Left wrist radiograph; lat; pediatric patient (male, age 8.8).

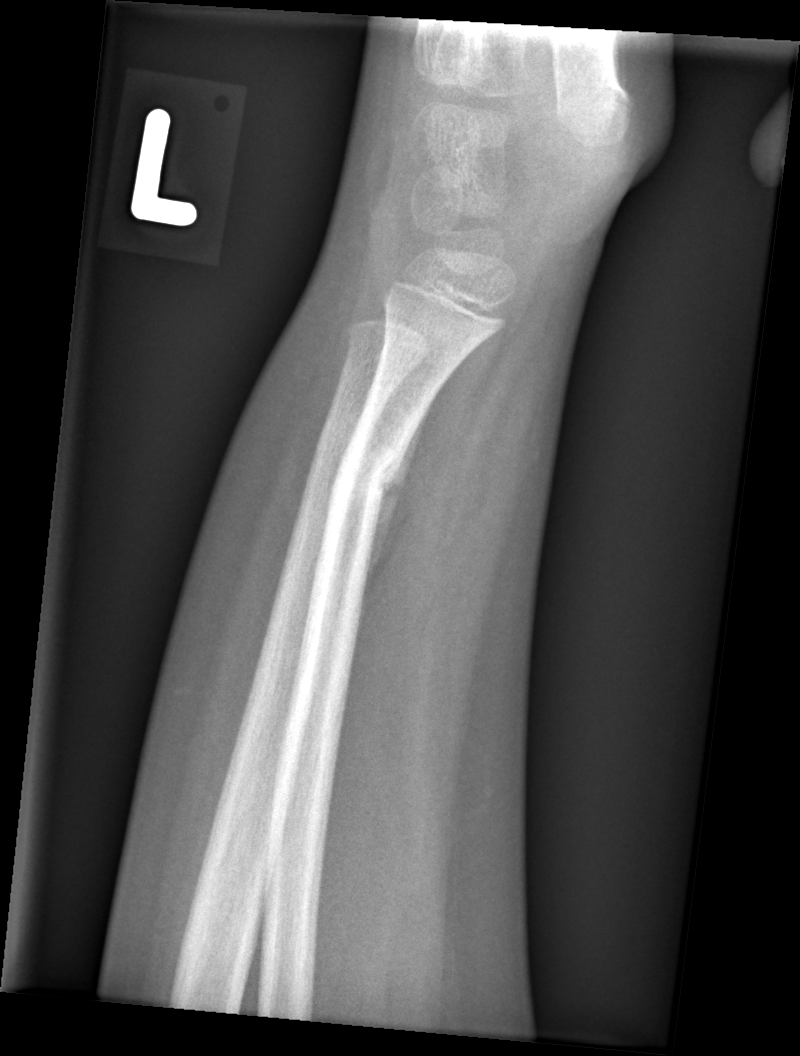
Q: Is there osteopenia?
A: Reduced bone mineral density
Q: Is there periosteal reaction?
A: Periosteal reaction — (left=362, top=407, right=430, bottom=602)
Q: Locate any fractures.
A: One bone fracture at (left=325, top=424, right=411, bottom=529)
Q: AO code?
A: AO/OTA classification: 23-M/2.1